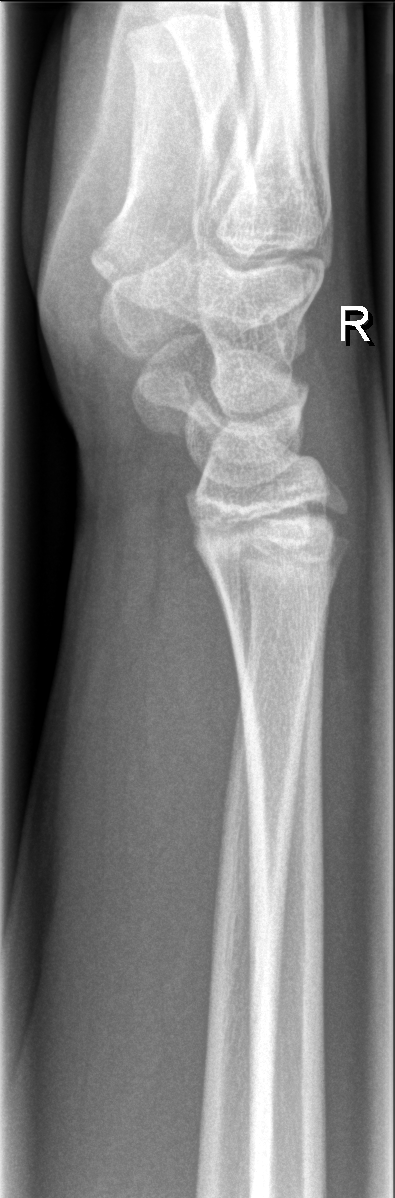 Lat view · right wrist X-ray · 395 by 1198 pixels —
fracture: none labeled